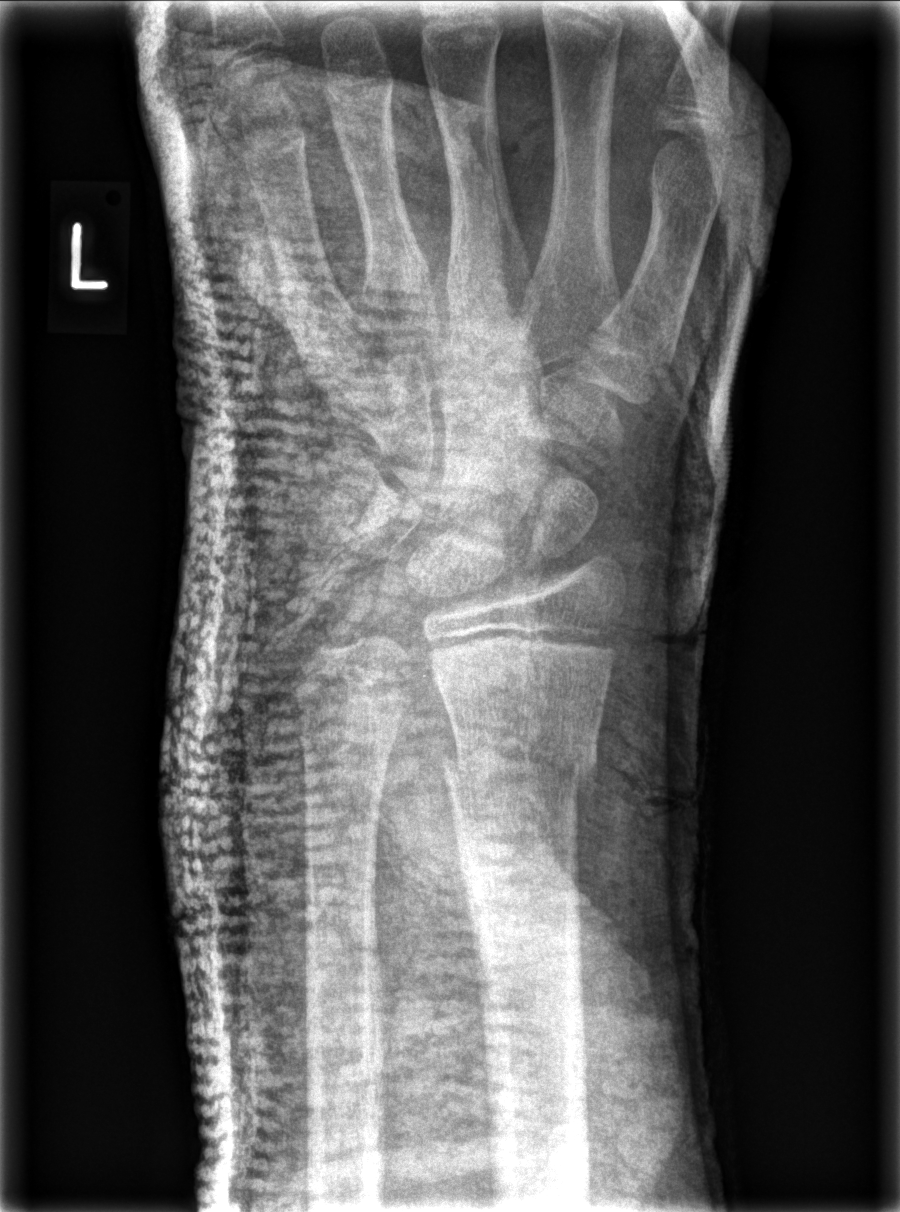

Left wrist XR | pediatric patient (boy, age 13) | in cast | image 129.6 mm wide —
(bounding boxes in image-pixel xyxy)
Bone fracture: 1 @ [436, 732, 603, 815]
AO classification: 23r-M/3.1; 23u-E/7